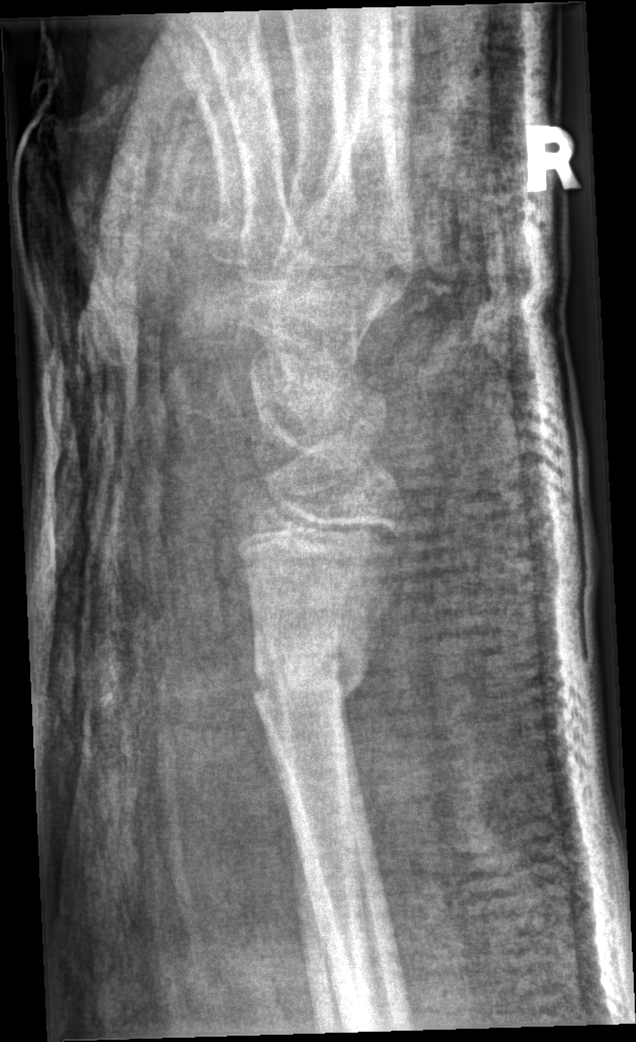

Lat projection | right wrist X-ray —
Fx: 1 @ 243 635 372 716
AO code: 23r-M/3.1; 23u-E/7